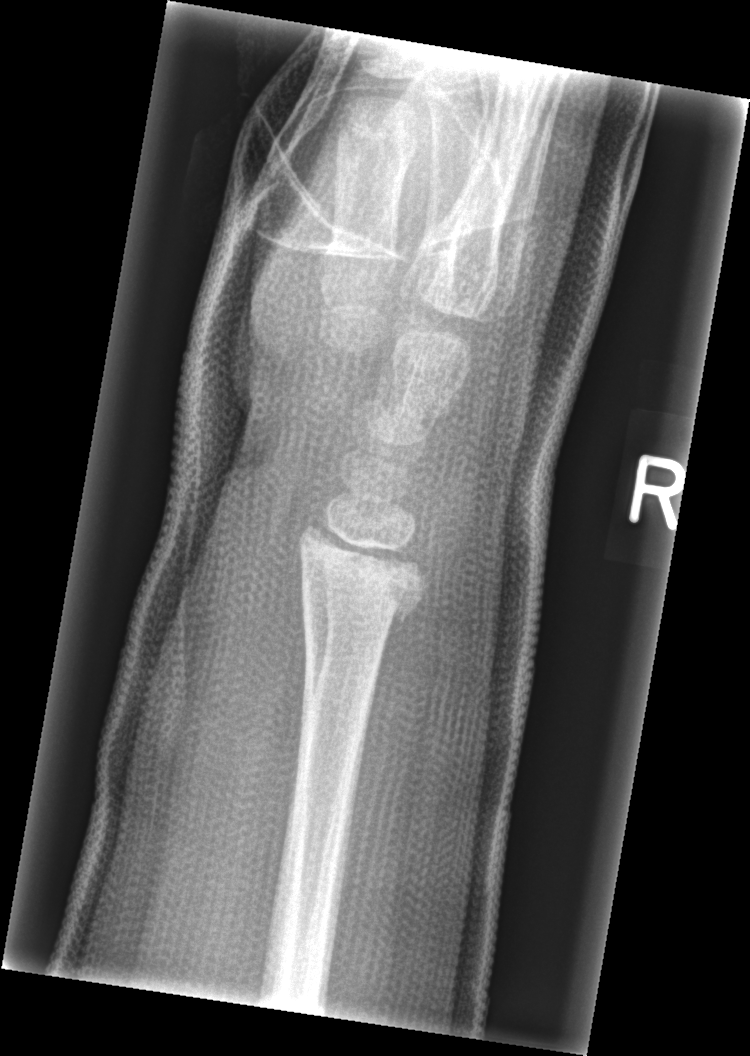
Lat view, right wrist plain film.
Coordinates are [x1, y1, x2, y2] in image pixels.
AO code 23r-E/2.1; 23u-M/2.1.
Bone fracture — <295,518>-<433,629>.